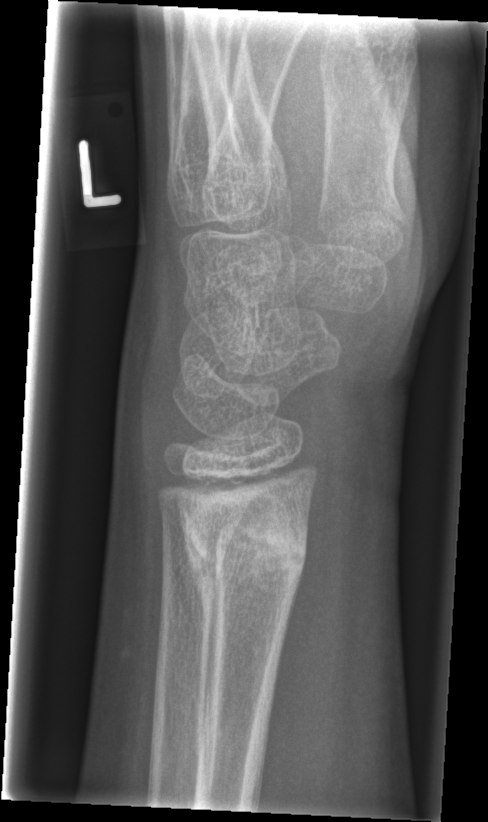 Lat view, left wrist X-ray, 9.3y M, follow-up study —
Q: Bone density?
A: Osteopenia
Q: Is there periosteal reaction?
A: Periosteal reaction identified at [179, 505, 218, 776]
Q: What is the AO/OTA classification?
A: AO code 23r-M/3.1; 23u-E/7
Q: Is there a fracture?
A: One bone fracture at [179, 500, 310, 593]